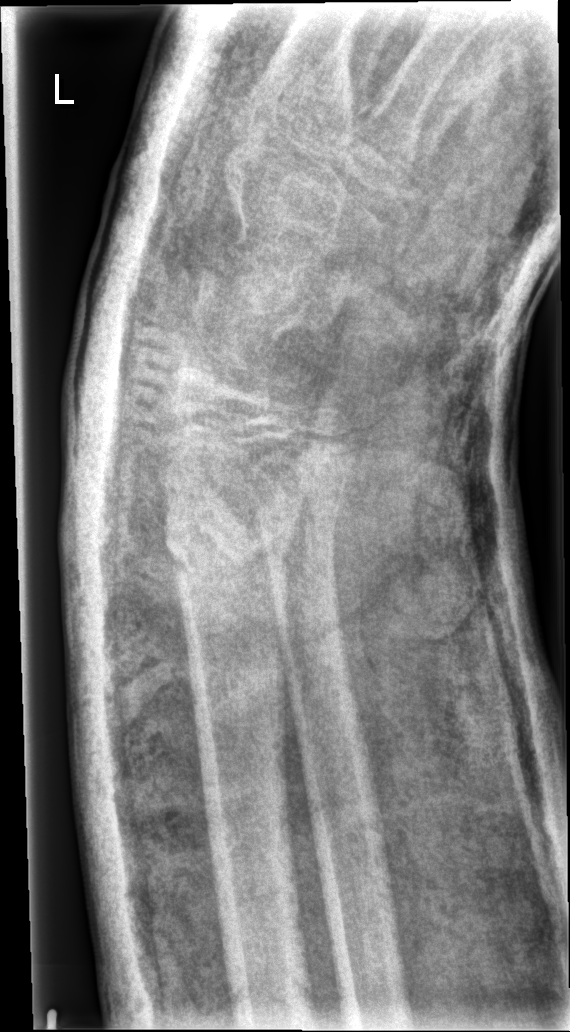 Lat, left wrist XR, in cast —
AO/OTA classification: 23r-M/3.1; 23u-E/7.
Fx — bbox(164, 497, 295, 584).